Right wrist plain film · lateral projection · 2.6y M:

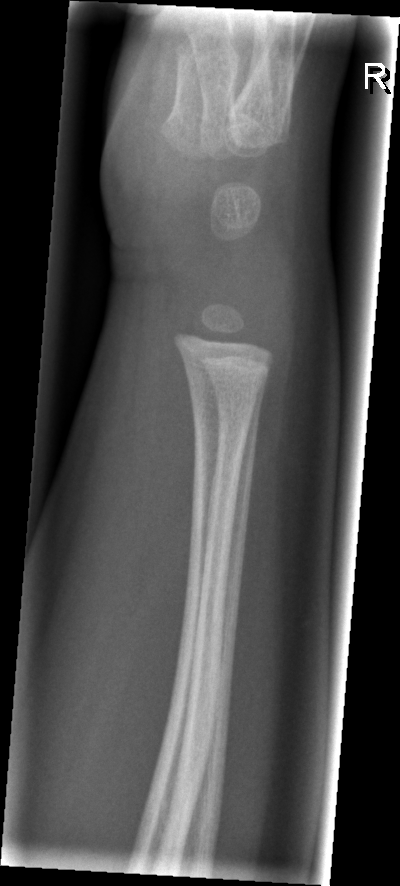 fracture: none labeled